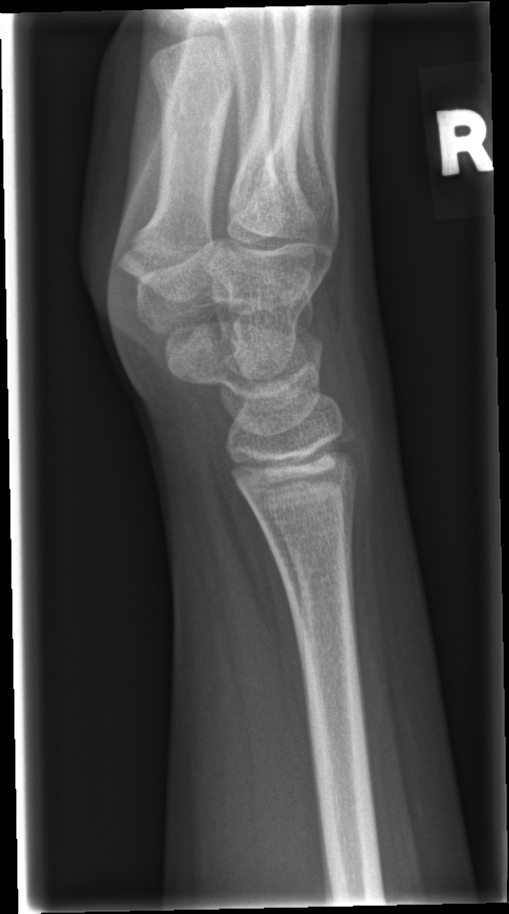
Right pediatric wrist radiograph, lat projection, acquired on Siemens —
Findings: Fracture: none labeled.